Lateral projection, R wrist radiograph, follow-up study, 105.1 mm image width, image size 730x1343 —
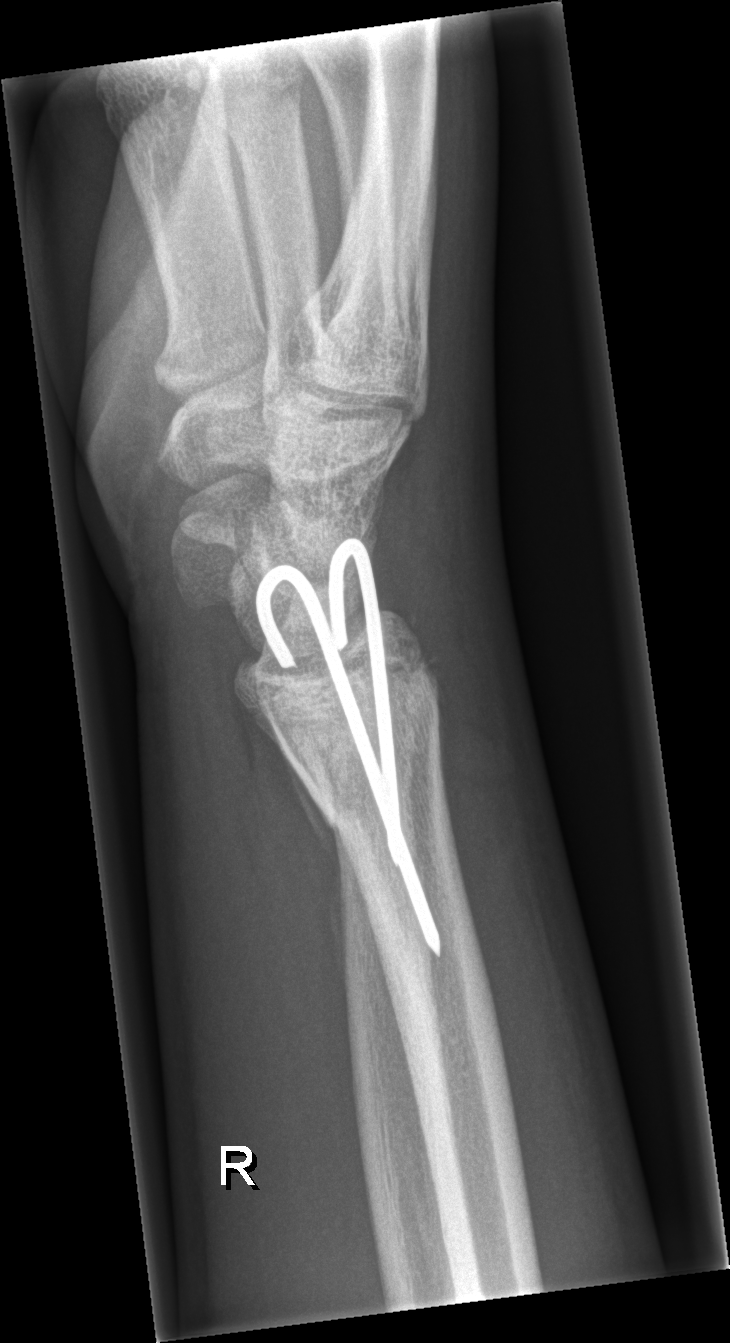 - Fx: (251, 650, 445, 833).
- Osteopenia.
- One metallic implant at (251, 530, 445, 963).
- Periosteal reaction — (280, 747, 353, 1007).